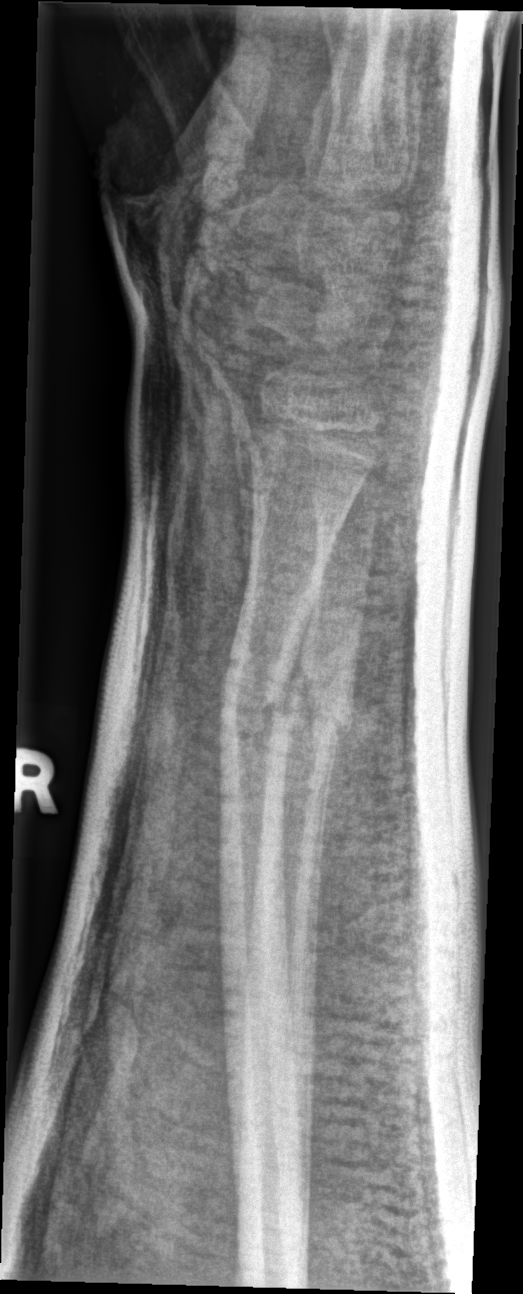 Lat view · right wrist plain film · follow-up study · cast present —
bone fracture: [270, 649, 358, 758] [213, 649, 296, 748]
AO code: 22-D/4.1